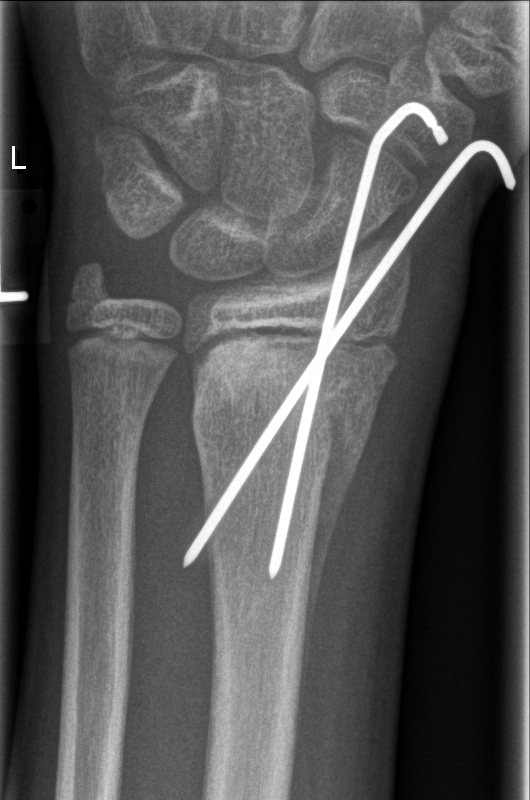 L wrist XR · PA/AP projection · age 13.7 y, boy · 530 x 800 px
Coordinates are [x1, y1, x2, y2] in image pixels.
Metallic implant: [x1=179, y1=100, x2=519, y2=580].
Periosteal new bone — [x1=295, y1=368, x2=395, y2=754].
Fx identified at [x1=169, y1=311, x2=409, y2=475] [x1=62, y1=256, x2=120, y2=313].